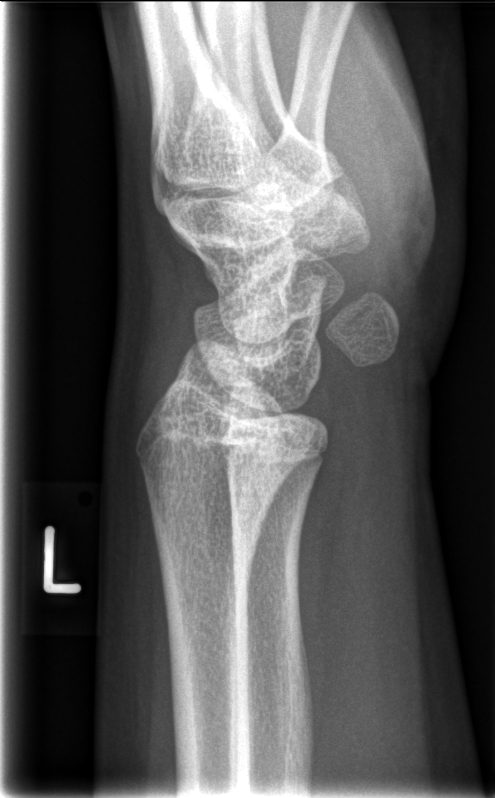
Lateral | Lt wrist radiograph | girl, 15.4 yo | index exam.
Fracture: none labeled.